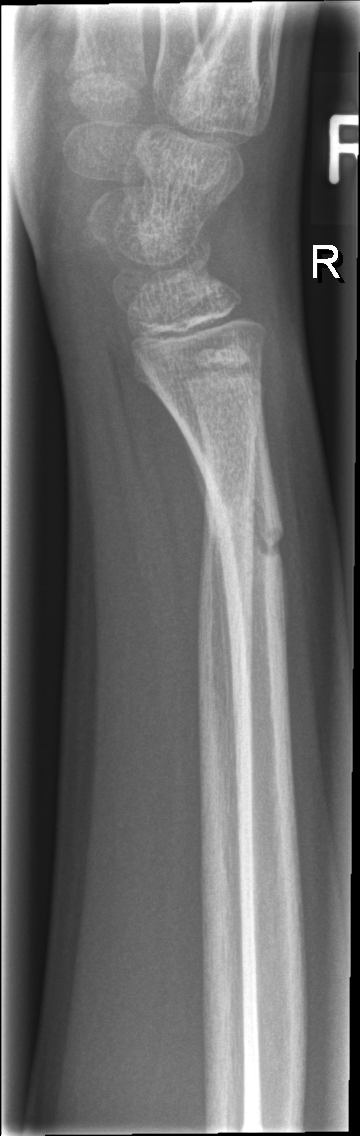 Lateral | right wrist radiograph | 10.3-year-old male | follow-up | image size 360x1136.
• Bone fracture identified at <200,476>-<294,582>.
• Fracture classified AO/OTA 23r-M/3.1; 23u-M/2.1.